Lat projection, Rt pediatric wrist radiograph —

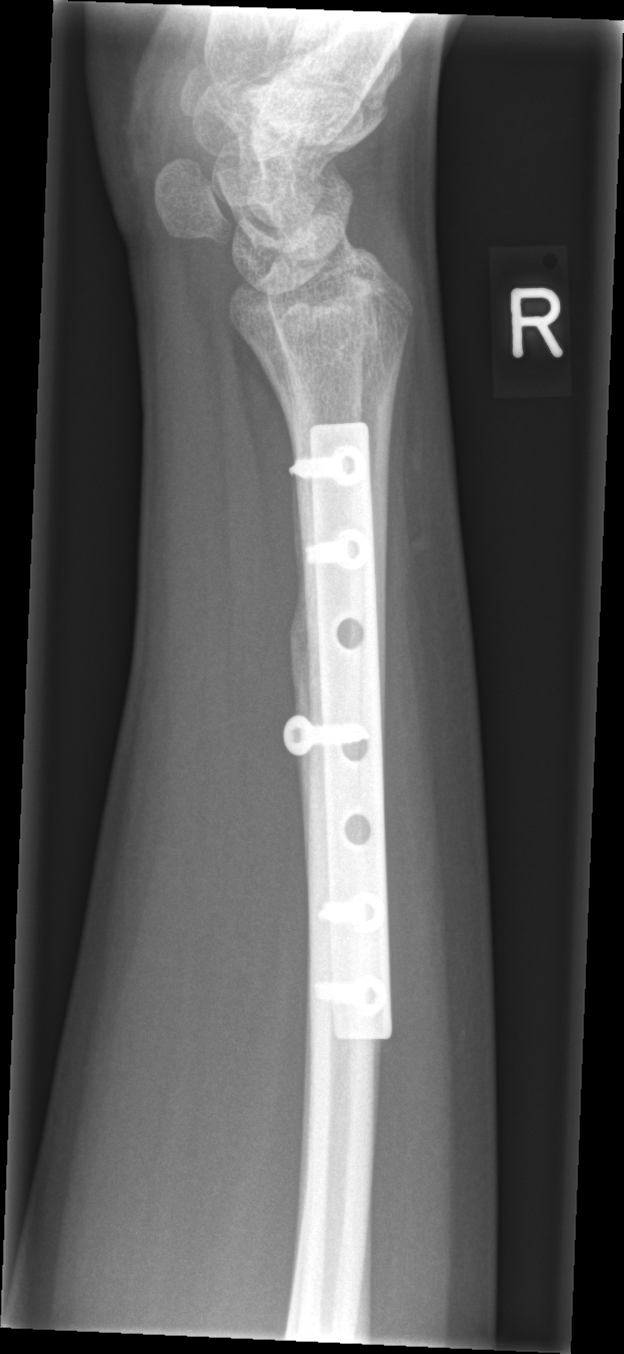
Boxes as x1,y1,x2,y2 (top-left / bottom-right, pixel units).
No Fx annotated.
Metallic hardware: 288 424 389 1036.